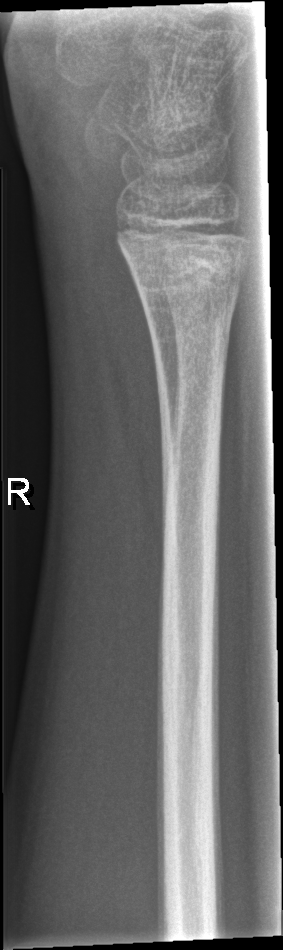 Lat projection, right wrist plain film, pediatric patient (male, age 12.4), Siemens
Findings: Fracture — (109, 209, 259, 303). Fracture classified AO/OTA 23r-E/2.1; 23u-E/7. Osteopenia.